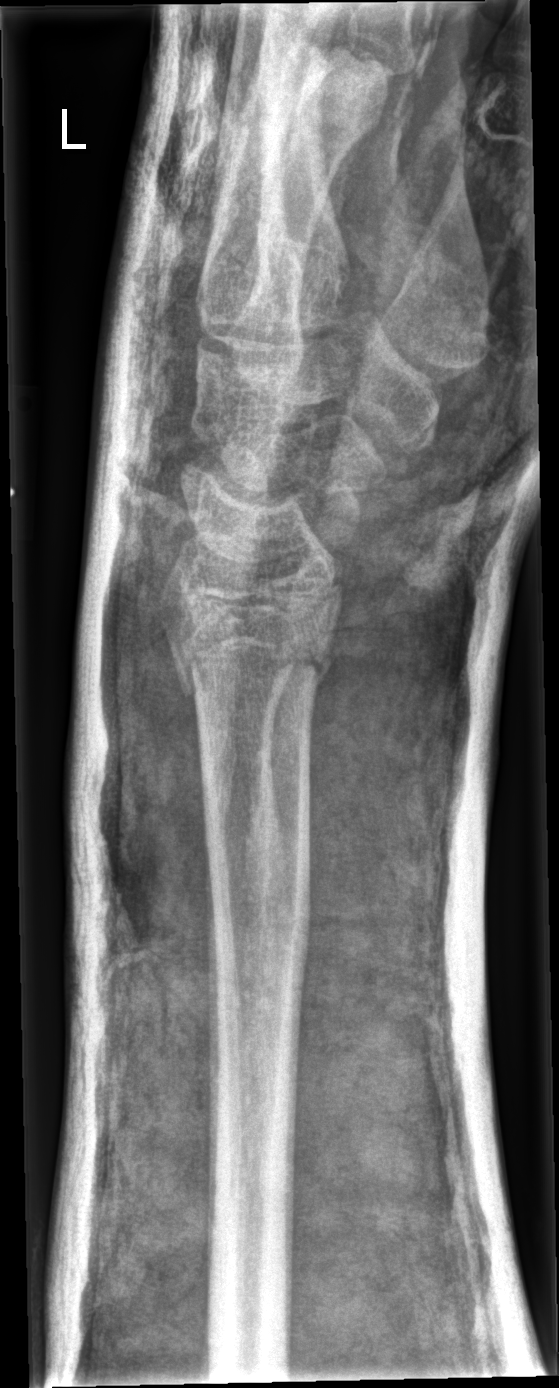

Lateral; left wrist plain radiograph of the wrist; 559 by 1388 pixels —
FINDINGS — One bone fracture at 166 606 340 705.